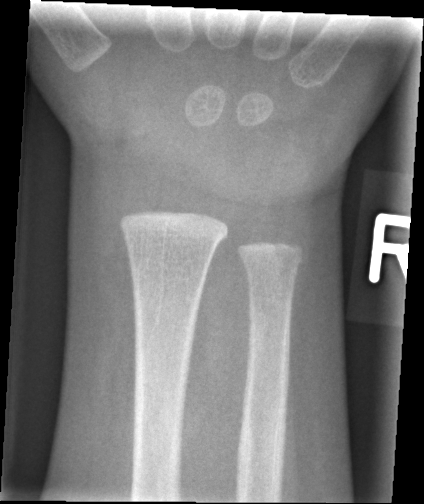
Right plain radiograph of the wrist · PA view · 1.7y M · diagnosis uncertain · 424x504 —
Findings: No fracture bounding box.